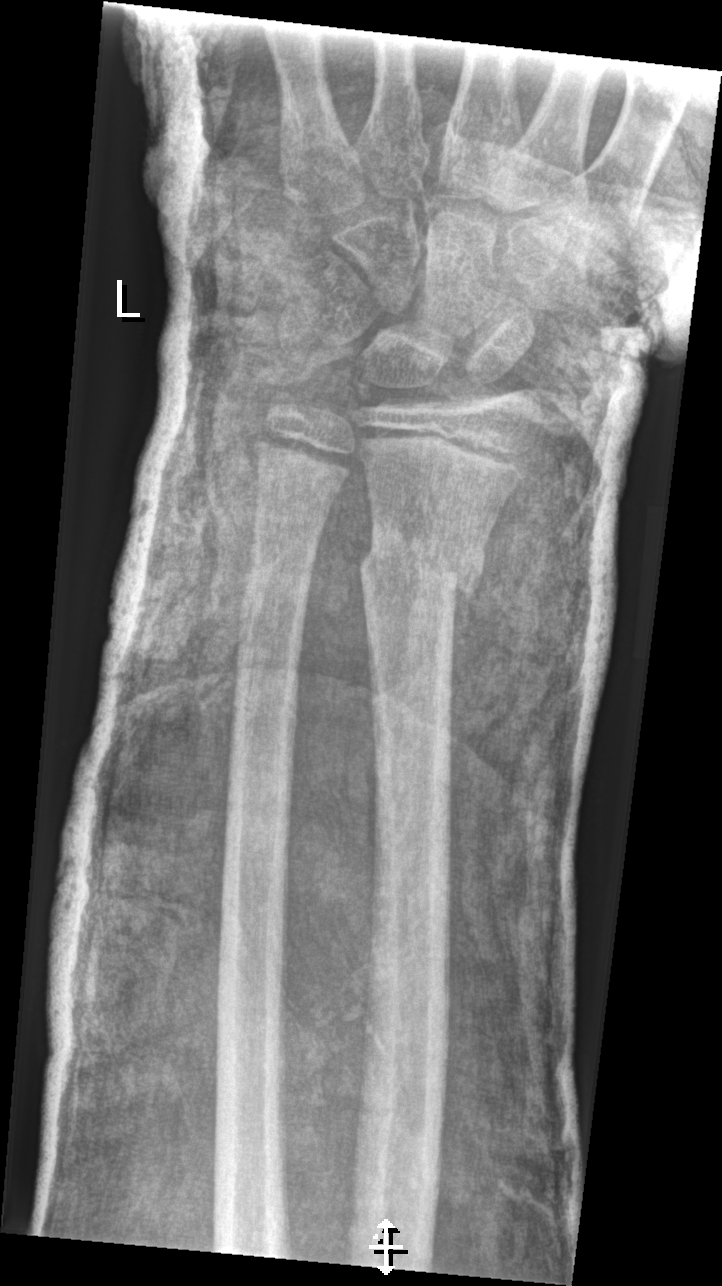
Posteroanterior view, left wrist radiograph, image width 104.0 mm, image size 722x1286:
FINDINGS: Fracture classified AO/OTA 23r-M/3.1; 23u-E/2.1. Fracture — (356, 522, 487, 608).